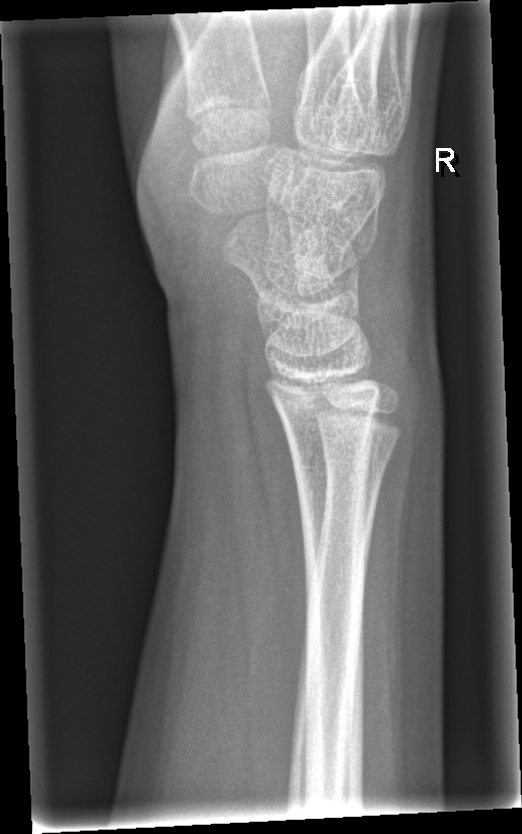 Right wrist XR, lateral projection, age 11.8 y, male, initial study —
Findings: No fracture annotation.